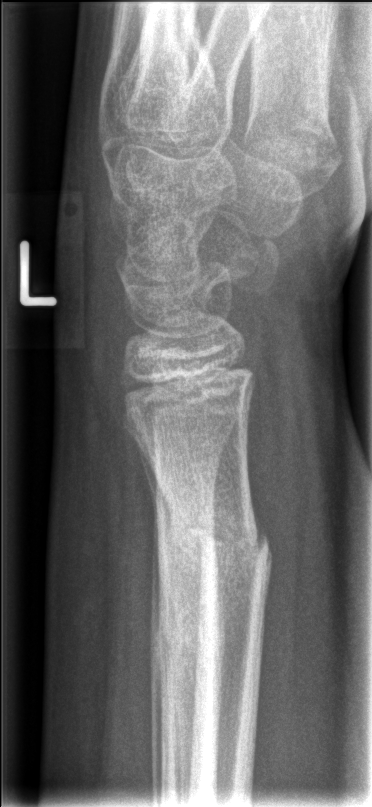
Lateral view · left wrist plain film · pediatric patient (boy, age 10.4):
* Bounding boxes in image-pixel xyxy.
* Two fractures at 167,513,278,578; 149,615,216,674.
* Periosteal thickening identified at 151,514,166,806 | 135,437,157,513.
* Reduced bone mineral density.